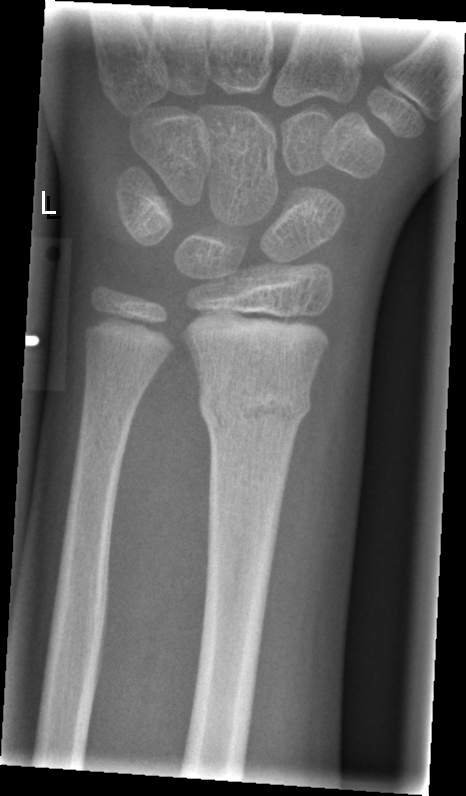 Frontal view; L wrist XR; initial study:
Boxes as x1,y1,x2,y2 (top-left / bottom-right, pixel units).
Fx identified at bbox(194, 378, 313, 437).
AO/OTA classification: 23r-M/2.1.